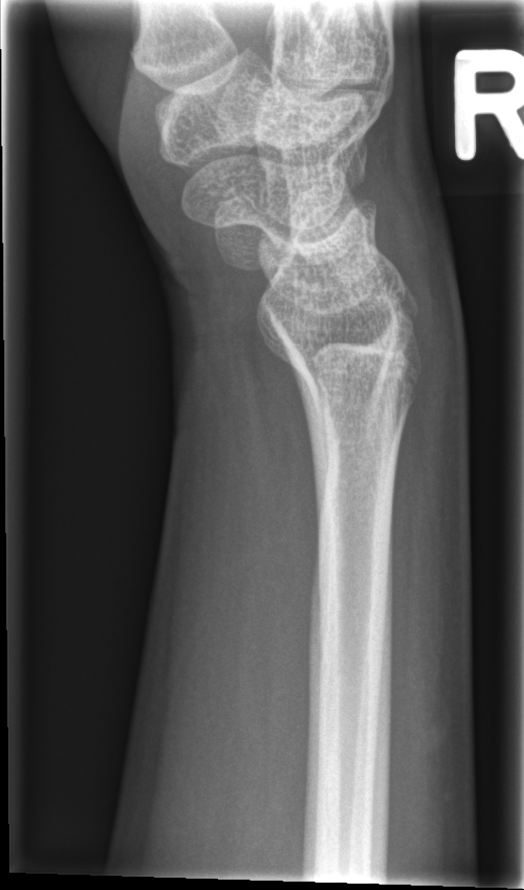

Lateral view, right wrist pediatric wrist radiograph, female, 14.6 yo, Siemens, 75.5 mm image width —
• No Fx annotated.